Left wrist radiograph; frontal; pediatric patient (female, age 6.1); cast present: 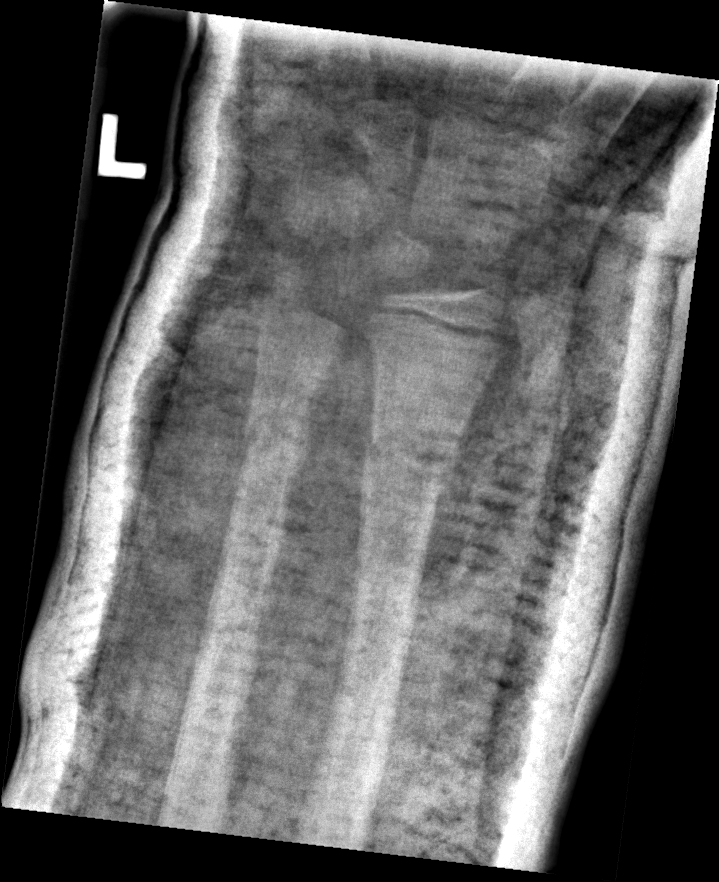
AO code 23-M/3.1.
Bone fracture: (left=360, top=415, right=467, bottom=508); (left=236, top=399, right=314, bottom=471).